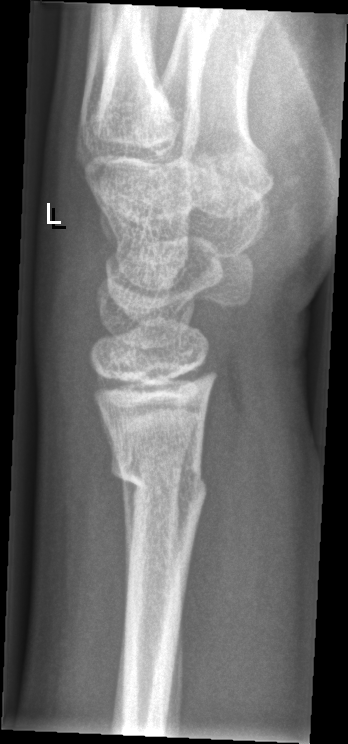

Left wrist X-ray, lat view, 10.3-year-old female, image width 50.1 mm
# pixel coordinates, top-left origin, xyxy
fracture: 1 @ (107, 442, 209, 509)
ao: 23r-M/3.1
pronatorsign: (183, 369, 272, 692)